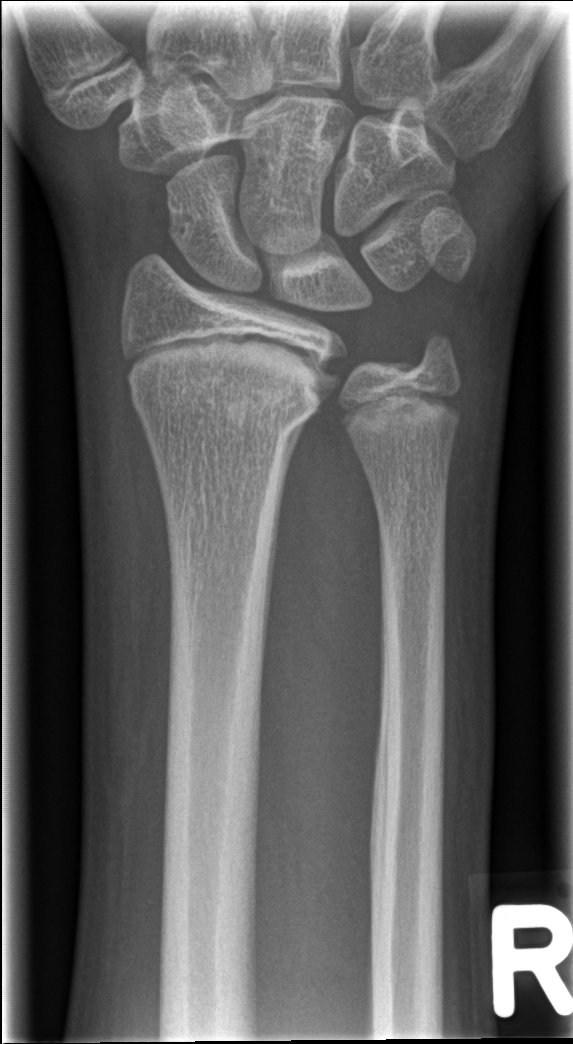 Rt wrist X-ray | PA/AP projection | pediatric patient (boy, age 14.8)
Findings: (pixel coordinates, top-left origin, xyxy) Bone fracture: bbox(124, 344, 331, 441), bbox(404, 321, 461, 375).